Left wrist plain film · lat view · 7.3y M:
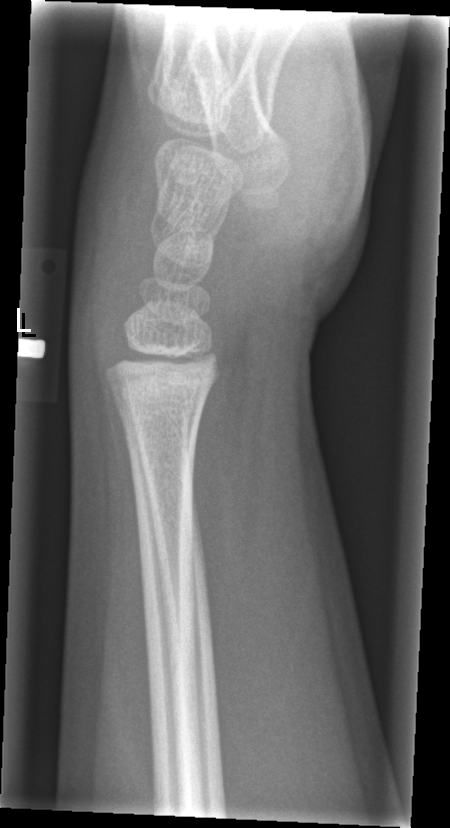 FINDINGS: No Fx annotated.